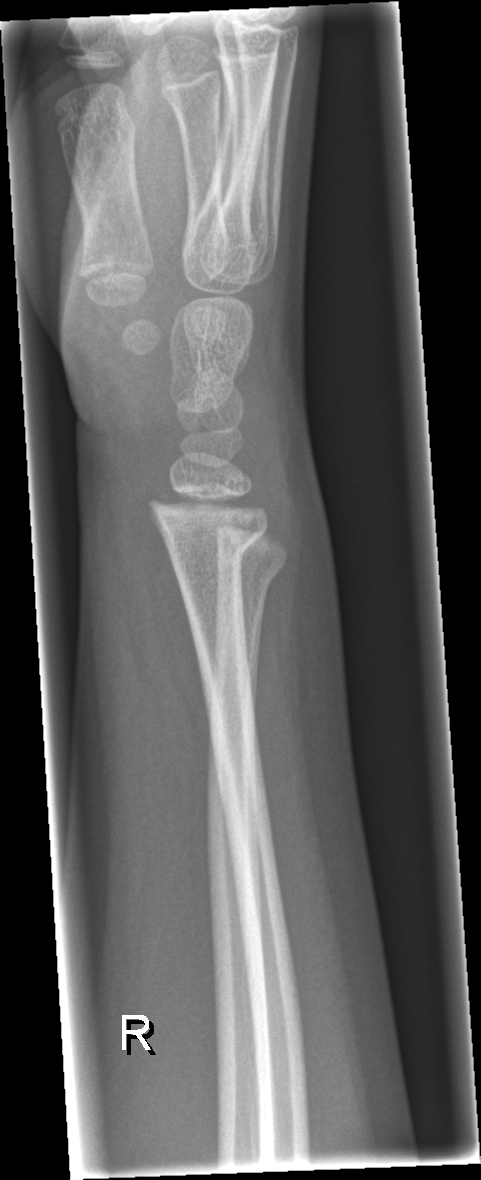

Rt wrist XR · lateral projection · male, 6.6 yo · 481 by 1180 pixels.
Coordinates are [x1, y1, x2, y2] in image pixels. Fx: bbox(154, 513, 271, 563) bbox(215, 551, 287, 596).